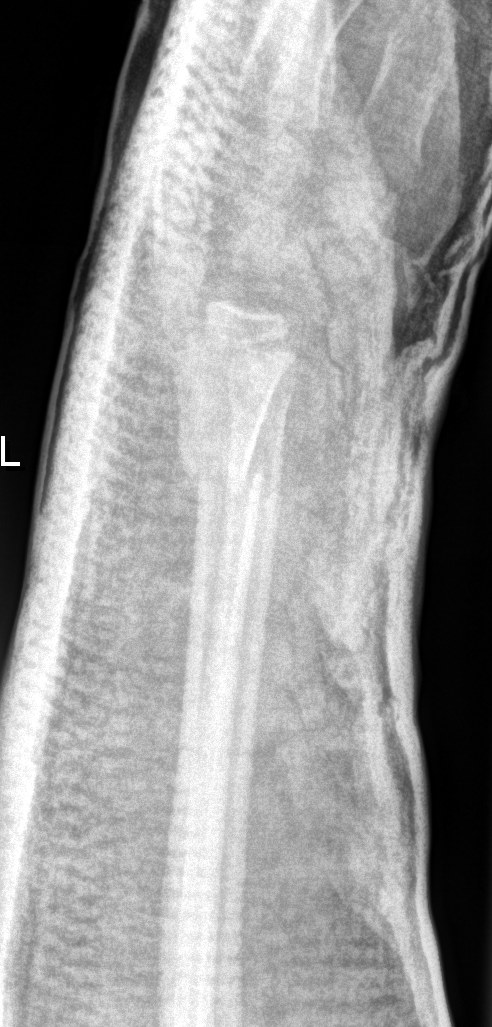
Lat | Lt wrist radiograph | 6.4y M | imaged through cast | detector: Siemens.
Coordinates are [x1, y1, x2, y2] in image pixels.
One bone fracture at bbox(174, 435, 270, 498).
AO code 23r-M/3.1; 23u-M/2.1.